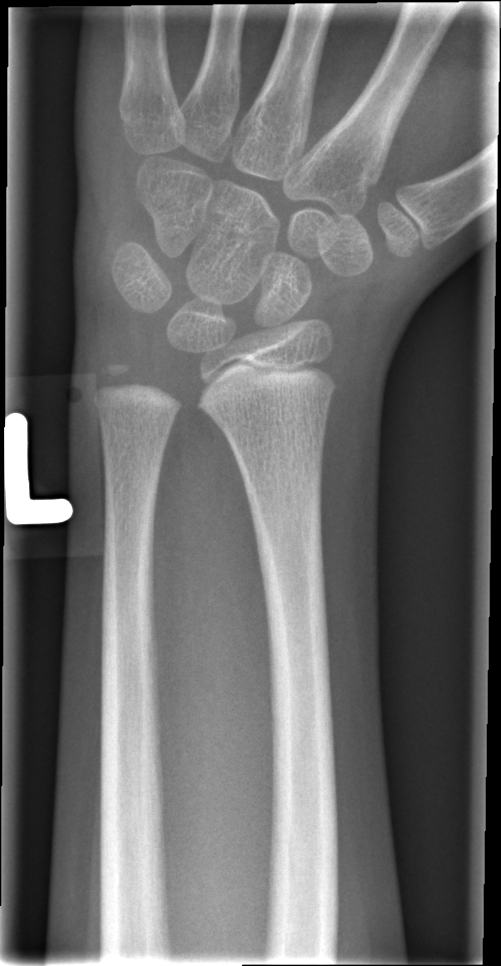
Posteroanterior · left wrist XR · pediatric patient (female, age 8.1) · index exam · 501 x 966 px:
No Fx annotated.